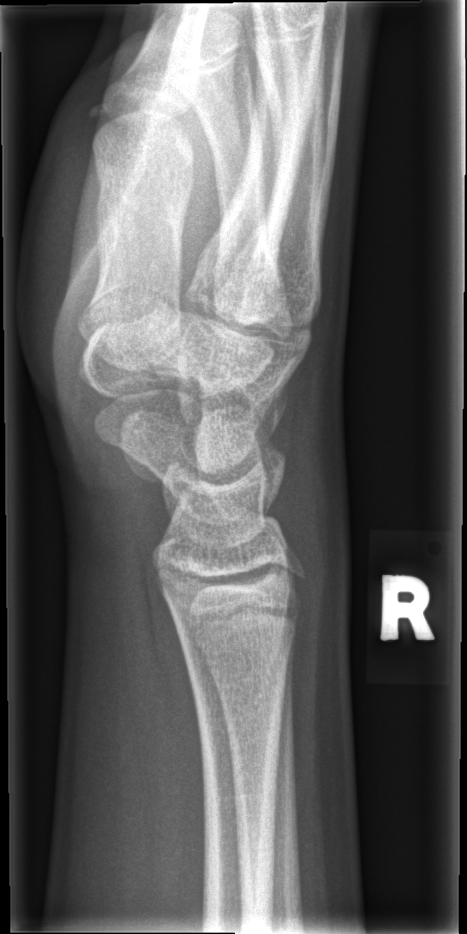 Lateral view · Rt wrist XR · pediatric patient (female, age 12.3) · 467 x 934 px —
FINDINGS: No fracture labeled.